Left wrist X-ray | PA view | pediatric patient (male, age 10.1) | index exam —
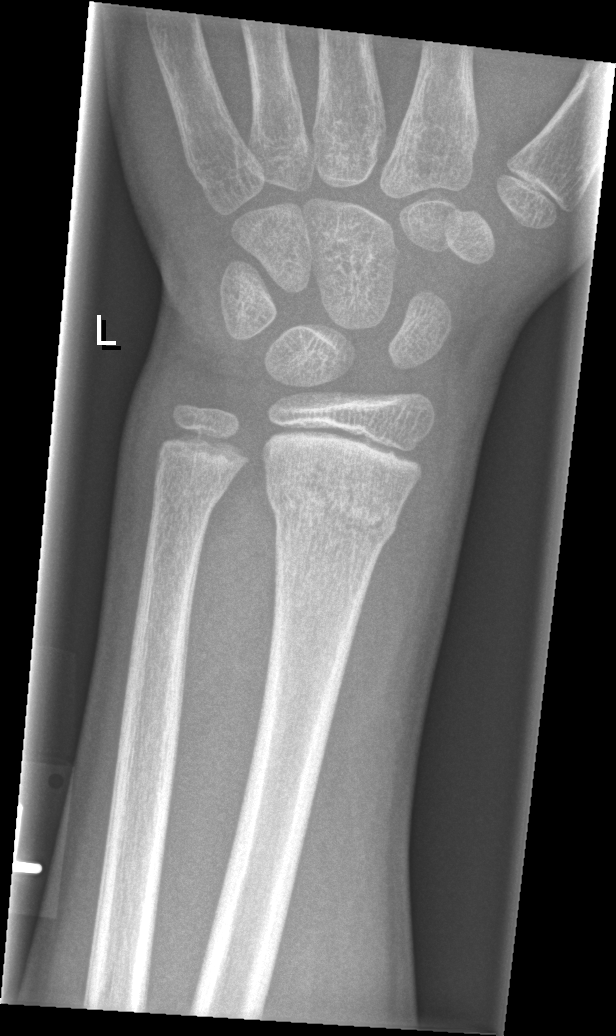 Findings: (pixel coordinates, top-left origin, xyxy) AO code 23-M/2.1. Fx: [262, 460, 405, 546] [147, 467, 231, 521].